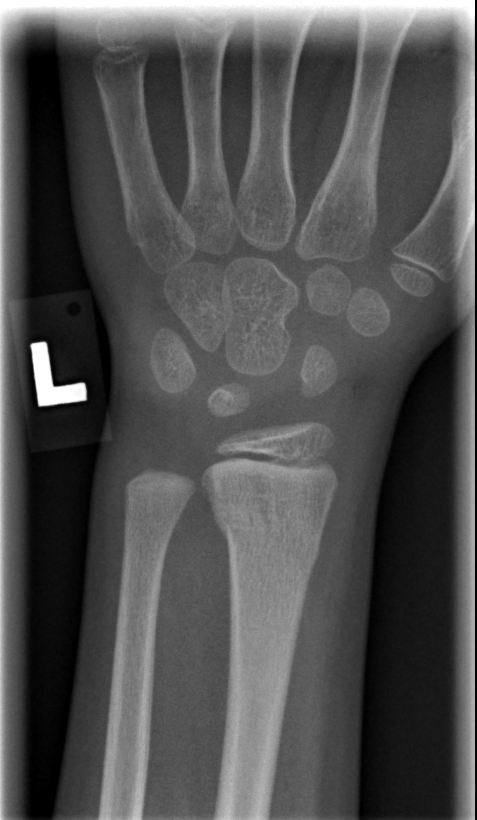

Posteroanterior projection | Lt plain radiograph of the wrist | age 7.5 y, female | image 68.7 mm wide —
Bone fracture identified at (left=210, top=486, right=325, bottom=573).